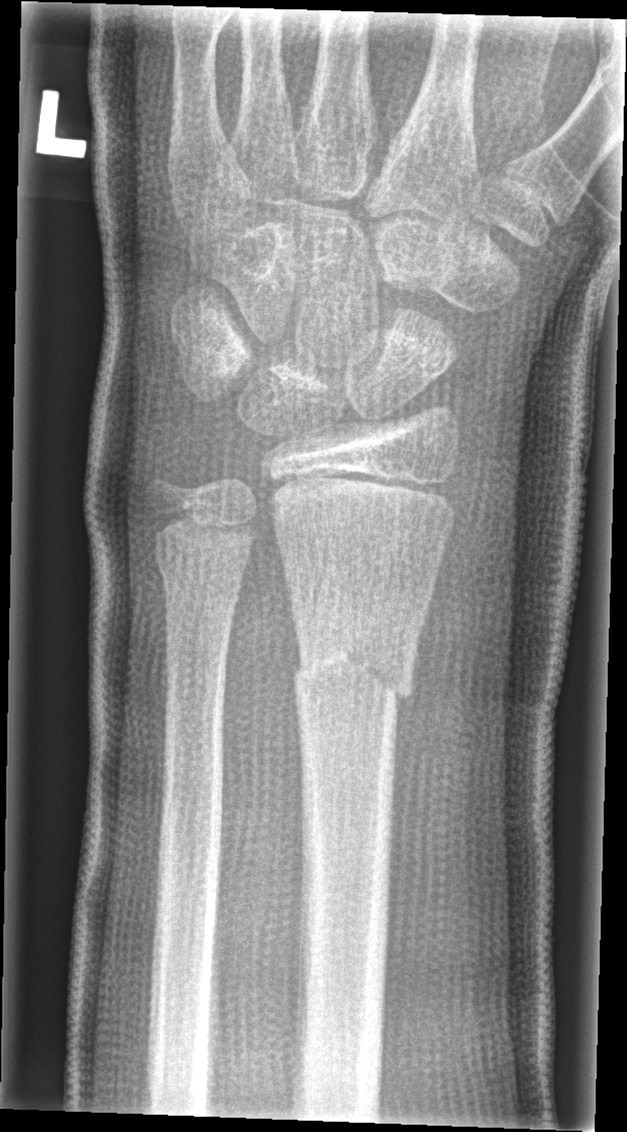 PA/AP view · left plain radiograph of the wrist · cast present · Siemens · 90.3 mm image width —
{
  "fracture": "2 @ (left=285, top=626, right=420, bottom=716) (left=154, top=553, right=246, bottom=611)"
}